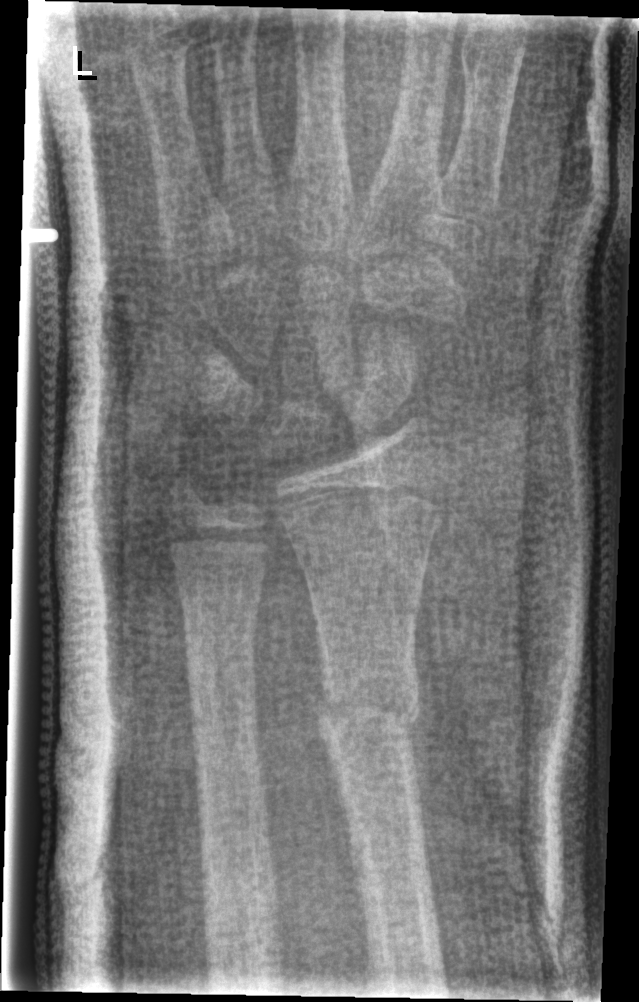 Left wrist X-ray · PA view · pediatric patient (girl, age 9.1) · in cast
Fracture: 1 @ 311 660 425 758
AO/OTA: 23r-M/3.1